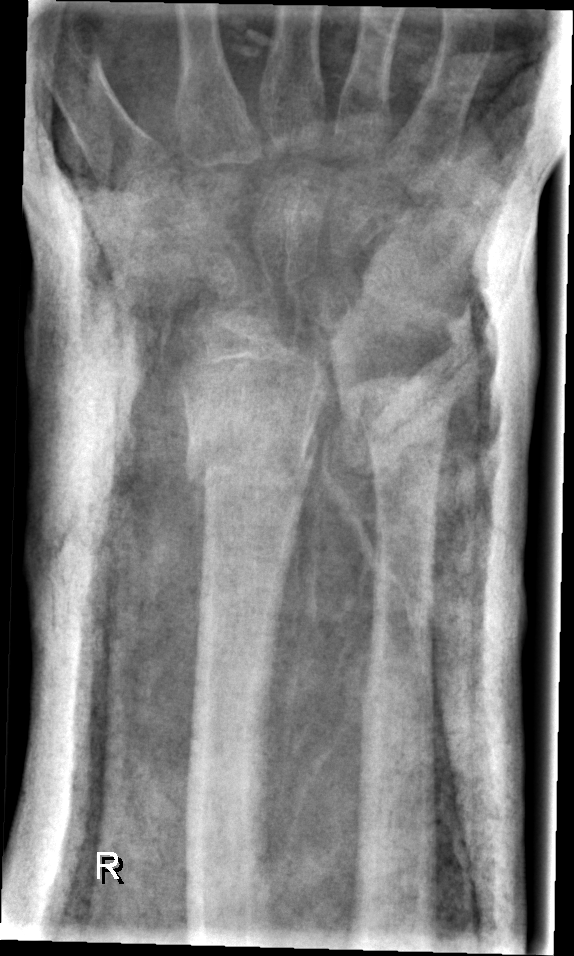
R wrist plain film · AP view · 7.3y M · follow-up study · cast present · image size 574x956
Fracture = 1 @ bbox(181, 429, 318, 488)
AO/OTA = 23r-M/3.1; 23u-M/2.1
Periosteal thickening = 1 @ bbox(186, 443, 207, 673)